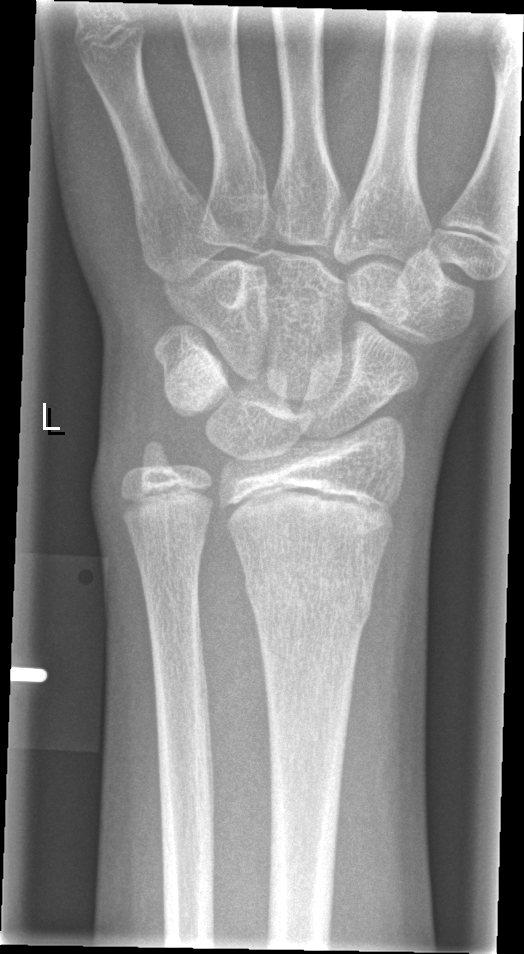 Frontal view · left wrist plain film · 12.4y F · Siemens · 524 x 954 px.
Fx = 1 @ (242, 566, 375, 631)
AO/OTA = 23r-M/2.1